AP view; left wrist plain radiograph of the wrist; age 10.4 y, boy; initial study. 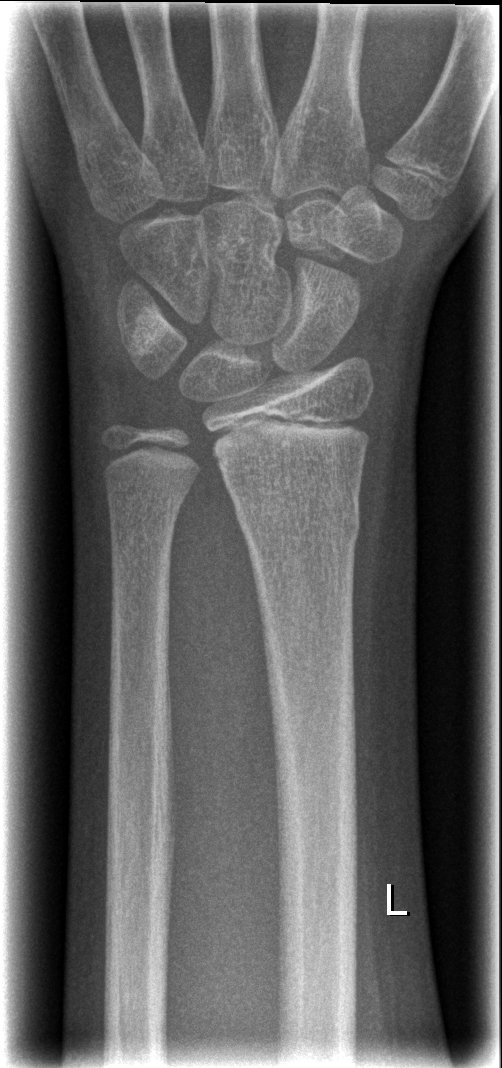

{
  "ao": "23r-M/2.1",
  "fracture": "1 @ <229,470>-<365,547>"
}